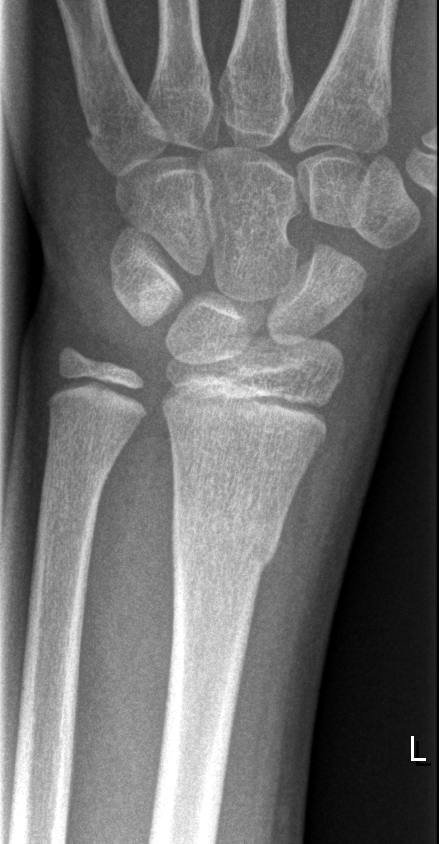
Frontal projection | Lt wrist X-ray | 11.1-year-old girl | initial study | 439x844
* Coordinates are [x1, y1, x2, y2] in image pixels.
* Fx: 169 509 281 580.
* Fracture classified AO/OTA 23r-M/2.1.